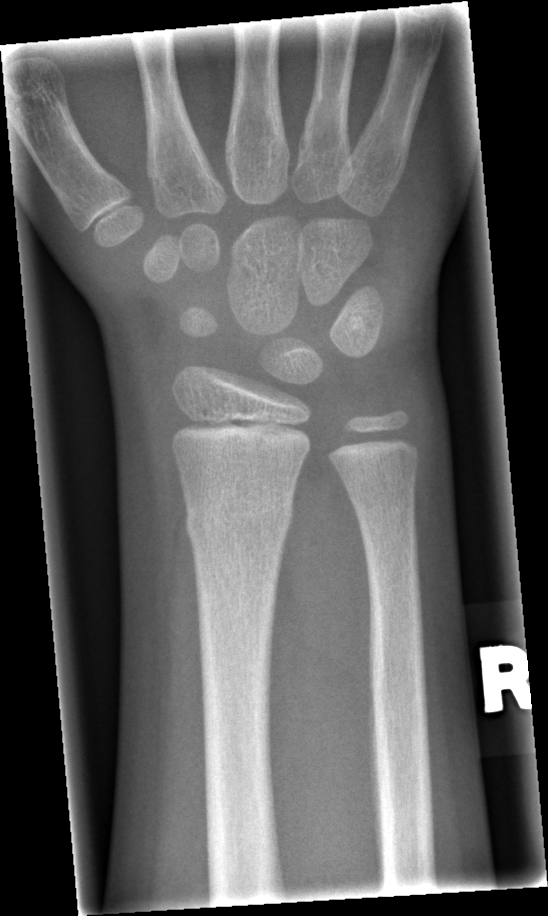
Posteroanterior view; right wrist plain radiograph of the wrist; 7-year-old girl; Siemens; 548x916 —
Coordinates are [x1, y1, x2, y2] in image pixels.
One bone fracture at [x1=183, y1=489, x2=296, y2=543].